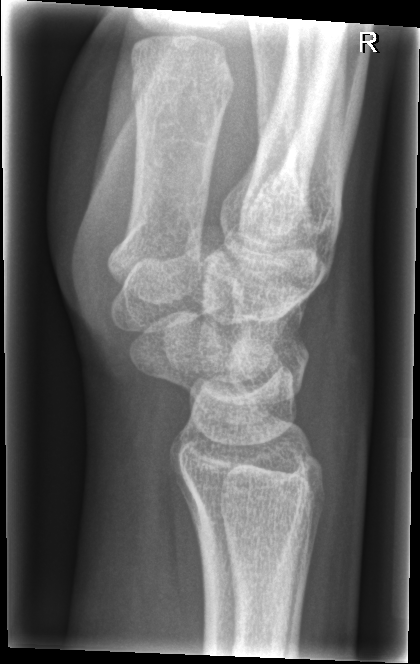 Lateral projection · right wrist pediatric wrist radiograph · 420 x 664 px:
No fracture bounding box.